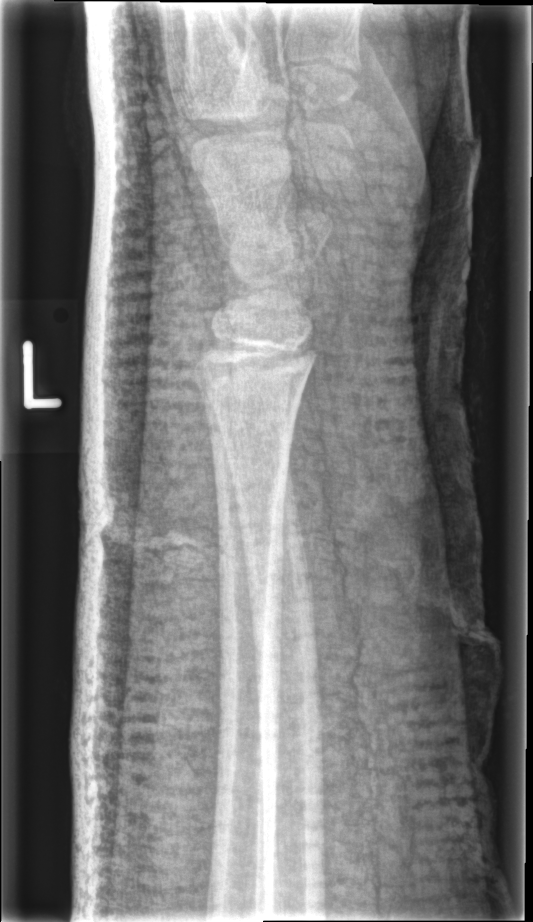
Lt wrist plain film · lat projection · 10-year-old boy
(bounding boxes in image-pixel xyxy)
Q: Fracture present?
A: Fracture: 245,543,317,627